L wrist radiograph, PA/AP view, 16.4-year-old female, presentation radiograph.

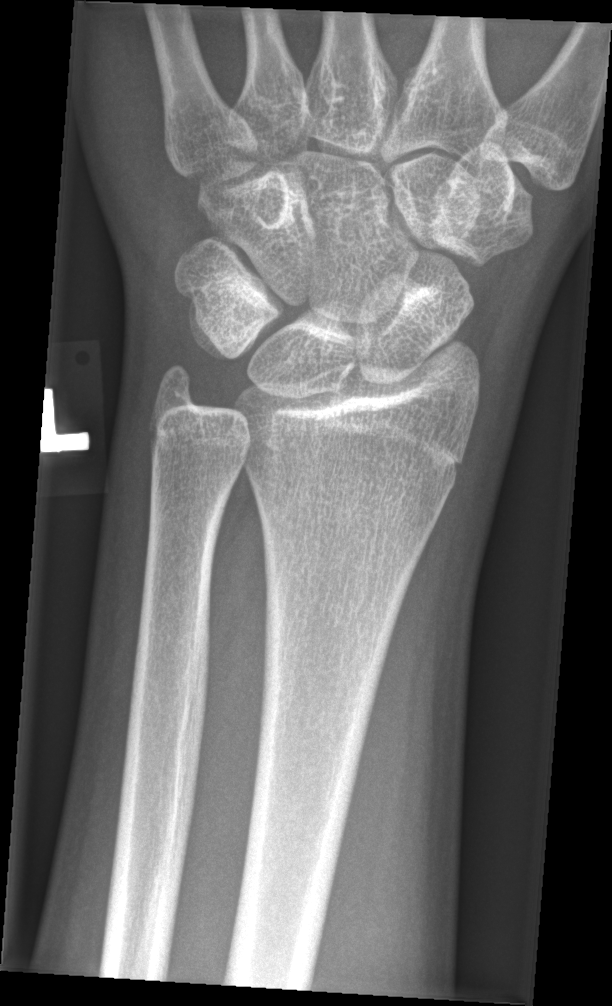

Findings: No fracture labeled.